Frontal projection | left wrist plain film.
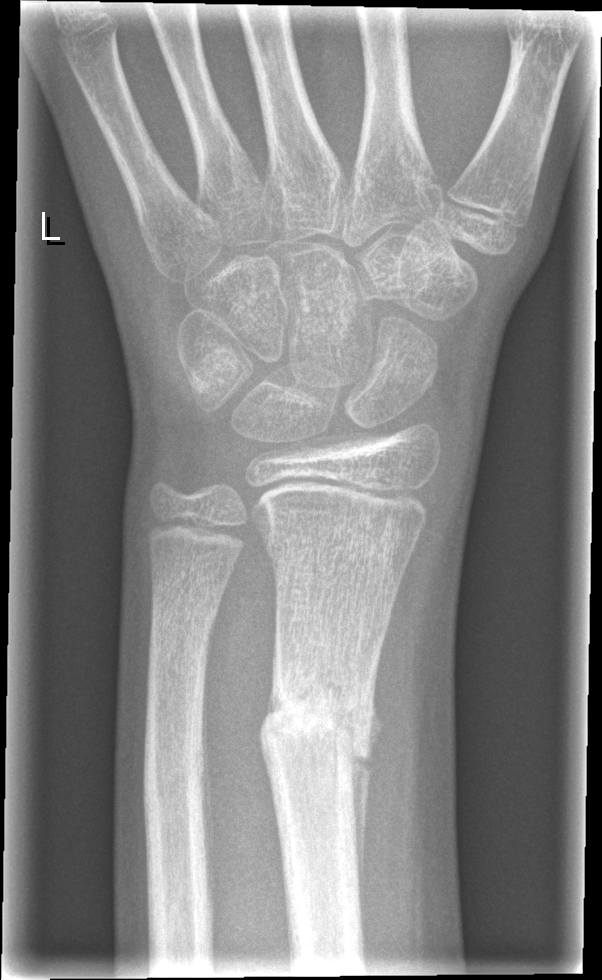

FINDINGS: Periosteal thickening: <346,656>-<380,931>. Osteopenic. AO/OTA classification: 22r-D/4.1; 22u-D/2.1; 23u-M/2.1. Three fractures at <256,659>-<379,788>; <138,742>-<210,829>; <148,575>-<224,634>.